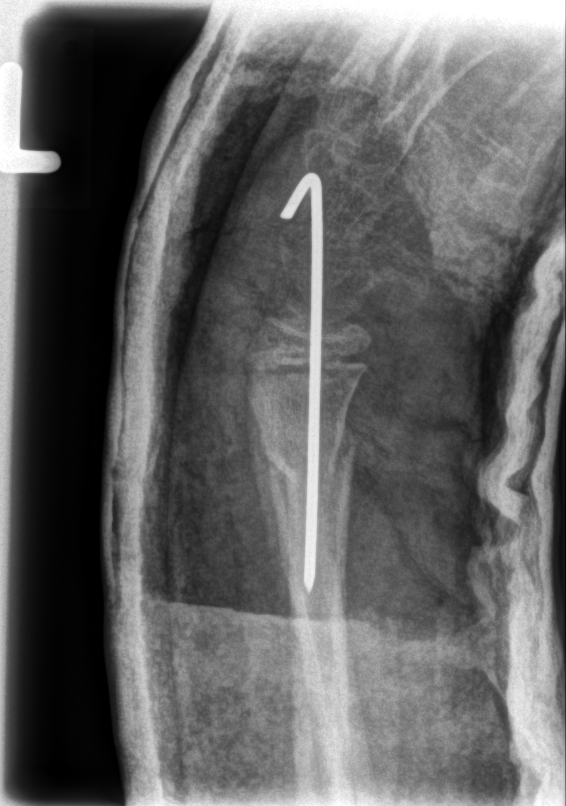 Lateral view, left wrist plain film, girl, 8.9 yo, in cast.
FINDINGS — One Fx at 258 421 361 487. Metal identified at 271 169 329 595.